AP projection · Rt wrist XR · 10.9y F: 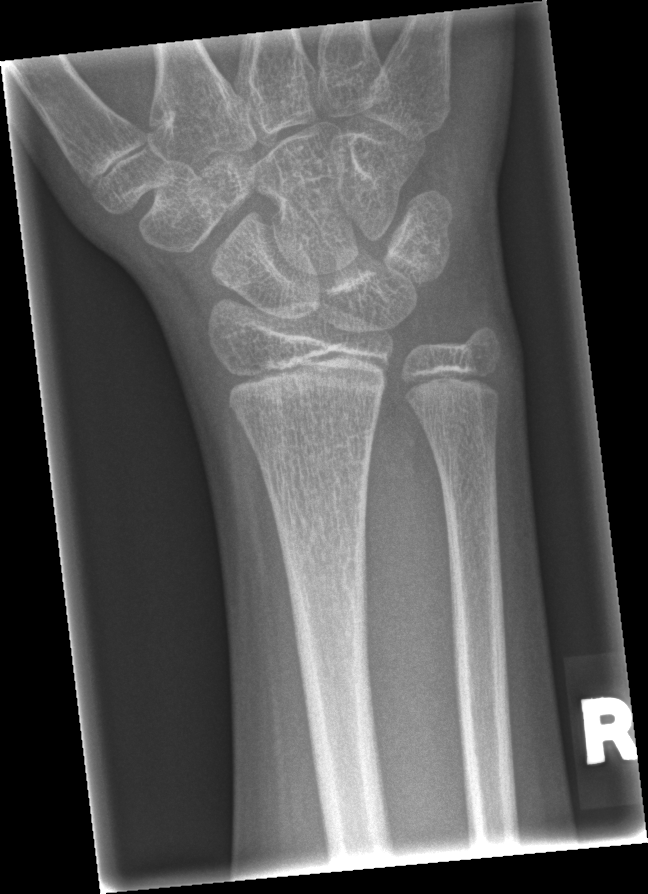

Q: Fracture present?
A: No fracture annotation